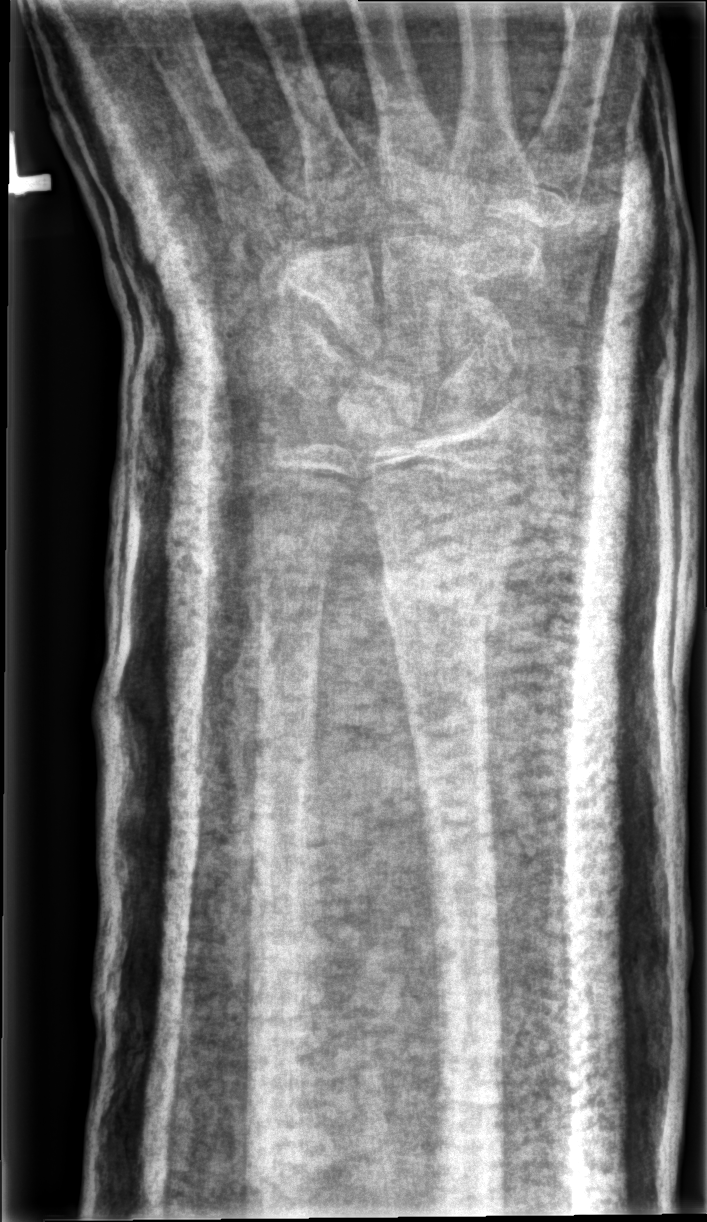
Lt wrist XR, PA/AP view, 707 by 1222 pixels.
Pixel coordinates, top-left origin, xyxy. One Fx at (378, 553, 509, 635).